Posteroanterior projection · left wrist plain film · 12.2y F · presentation radiograph:

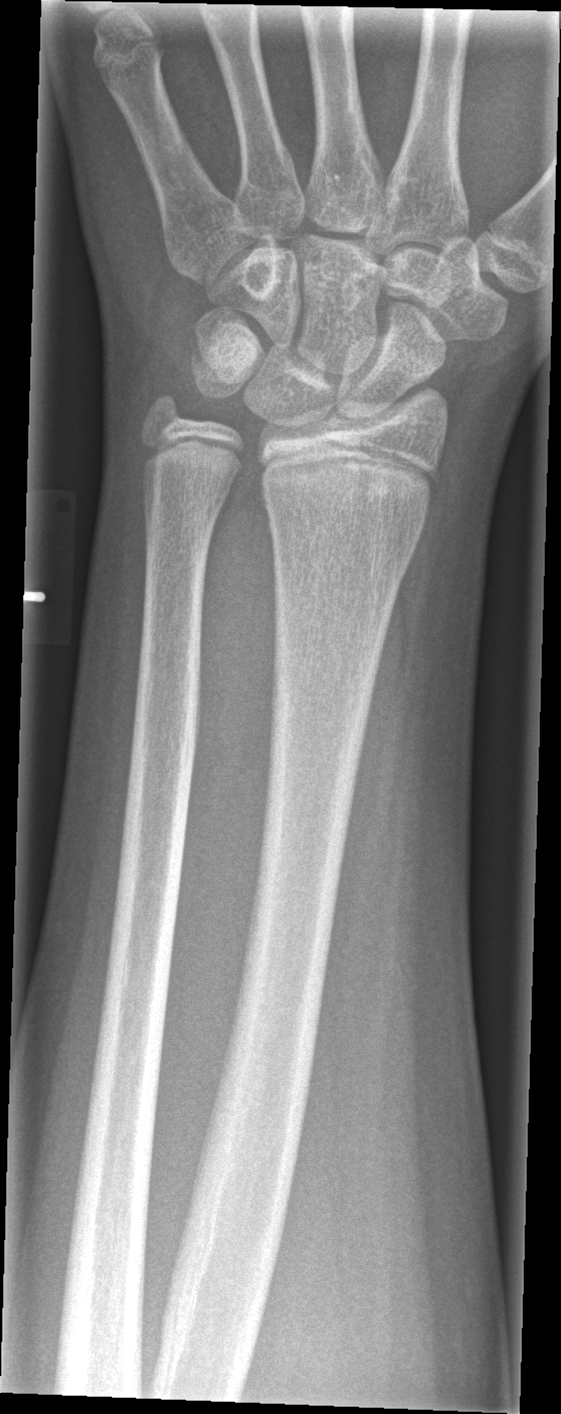 FINDINGS: Fracture: none labeled.